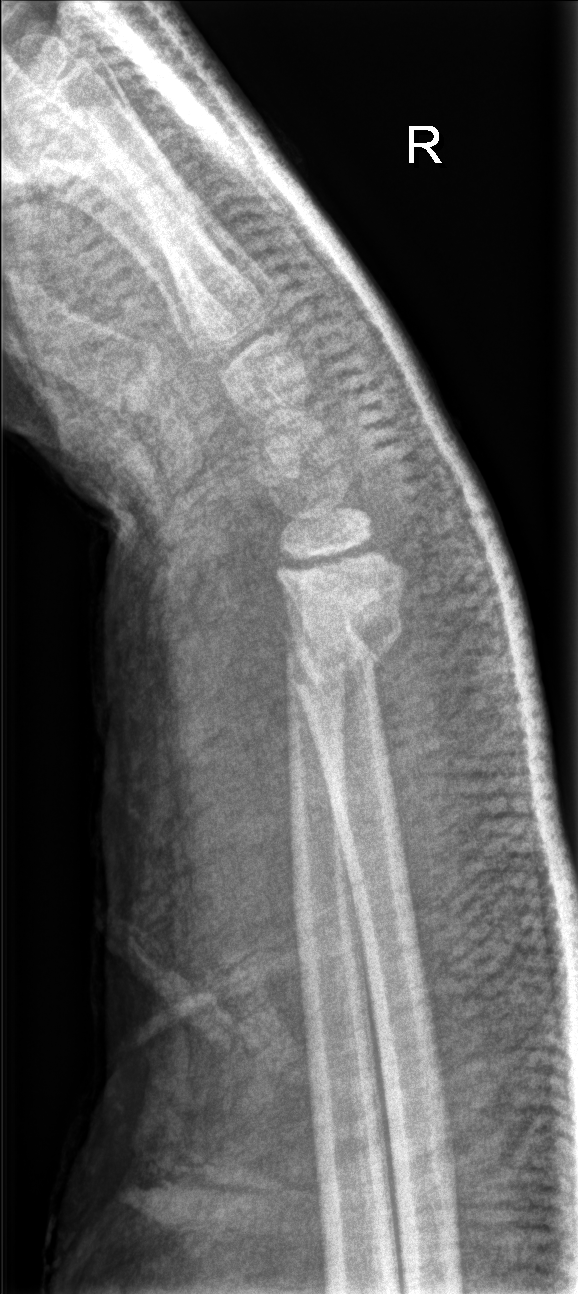

Lateral view | right wrist plain film | girl, 6 yo | in cast.
AO code 23-M/3.1.
Fx identified at [276, 579, 410, 696].